Lt plain radiograph of the wrist · PA/AP view · index exam:
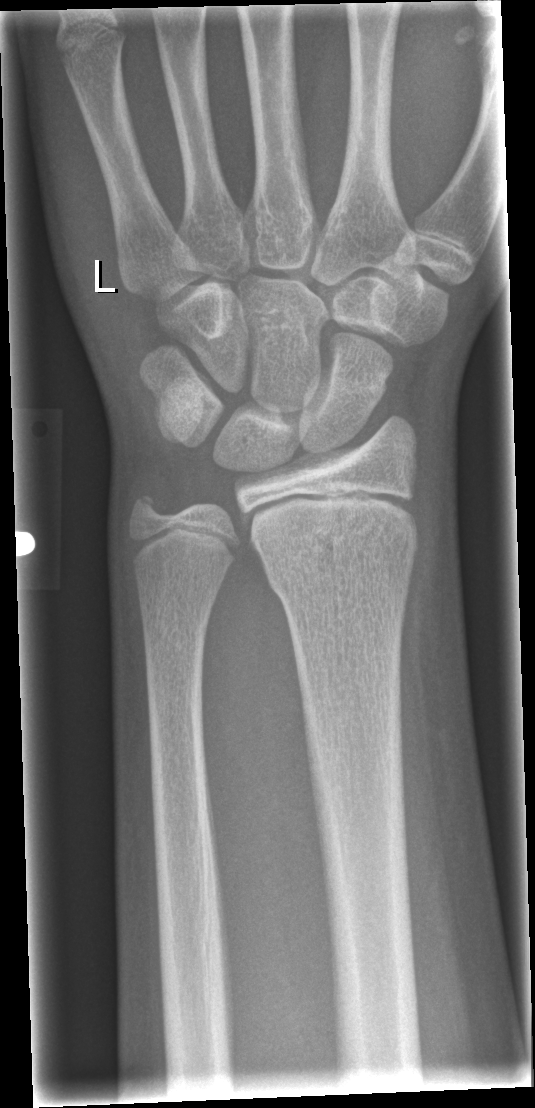
- Fx identified at <262,536>-<419,603>; <122,484>-<171,537>.